Lat view · left wrist XR · 11-year-old boy · follow-up · cast in situ · Siemens · 494 by 869 pixels 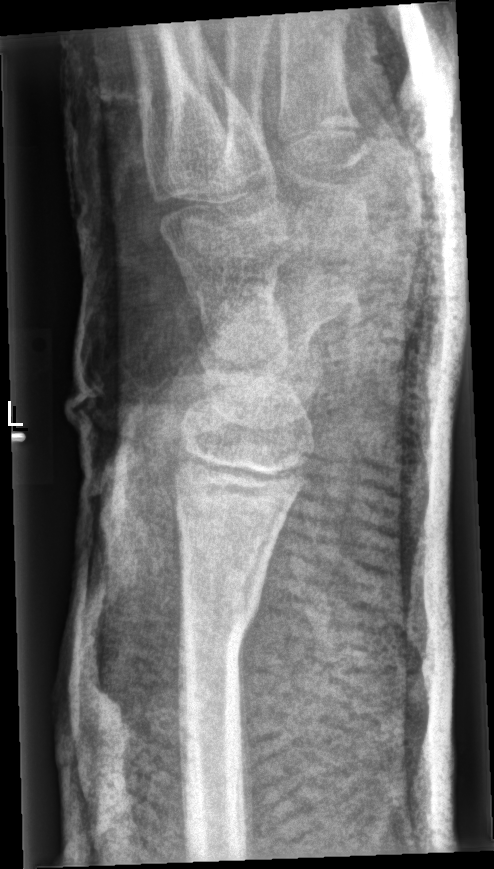 {
  "ao": "23-M/2.1",
  "fracture": "(174, 580, 265, 666)"
}